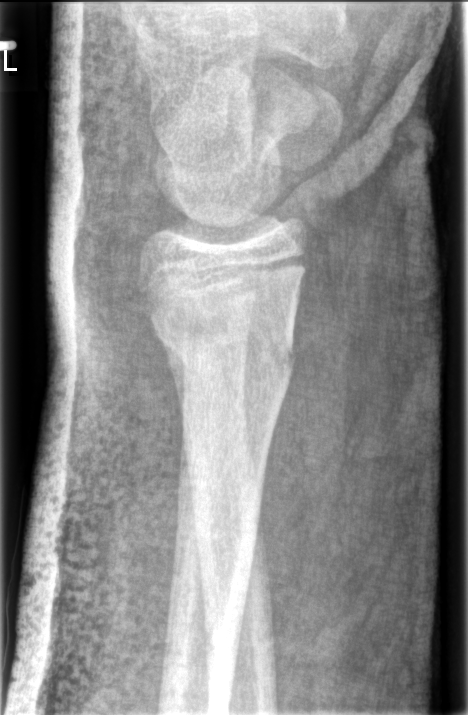

Lat view; left wrist XR; boy, 14.4 yo; cast in situ
Fx = (left=149, top=299, right=299, bottom=385)
AO classification = 23r-M/3.1; 23u-E/7